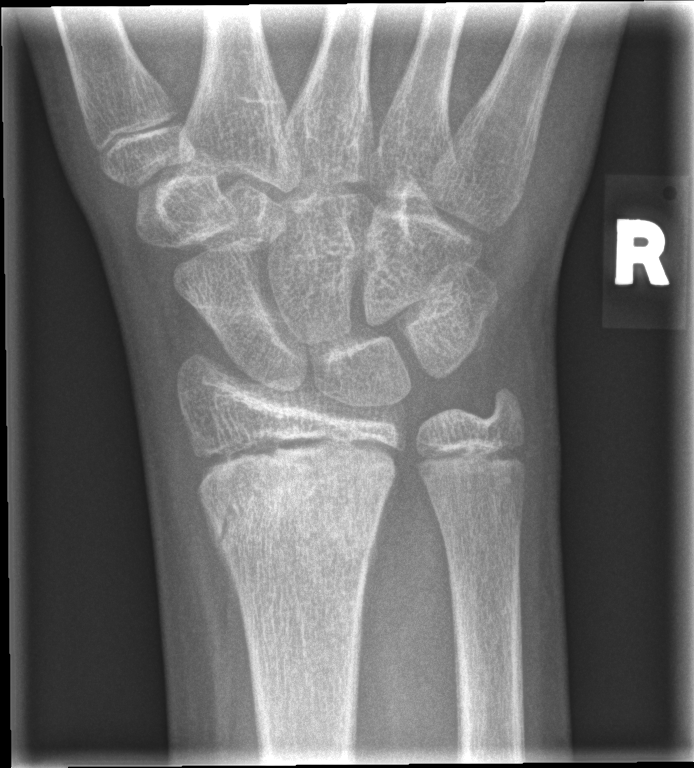
AP projection · Rt wrist XR · follow-up study · 694x768 —
• Coordinates are [x1, y1, x2, y2] in image pixels.
• Fx: (left=191, top=449, right=389, bottom=567).
• AO/OTA classification: 23r-M/3.1.